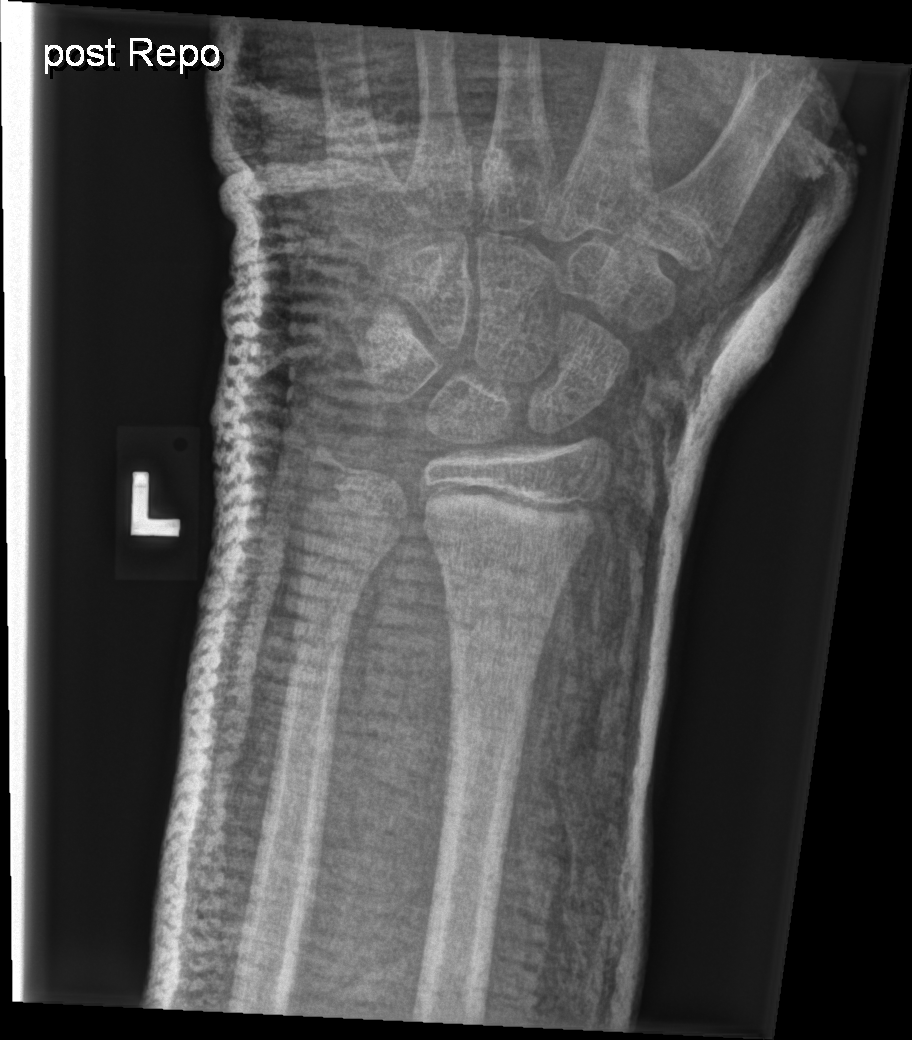
Lt wrist XR, PA projection, pediatric patient (male, age 12.5), in cast
AO code: 23r-M/3.1
Bone fracture: 1 @ (438, 592, 559, 650)